Lat projection · right wrist X-ray · age 7.2 y, girl · presentation radiograph 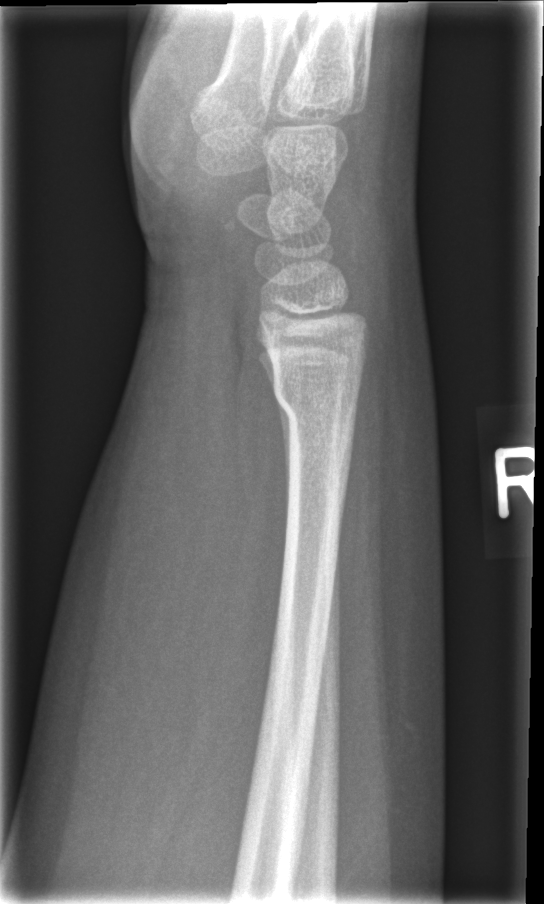

FINDINGS — Soft-tissue swelling: <50,314>-<257,871>. Fracture identified at <268,365>-<364,432>. AO/OTA classification: 23r-M/2.1.